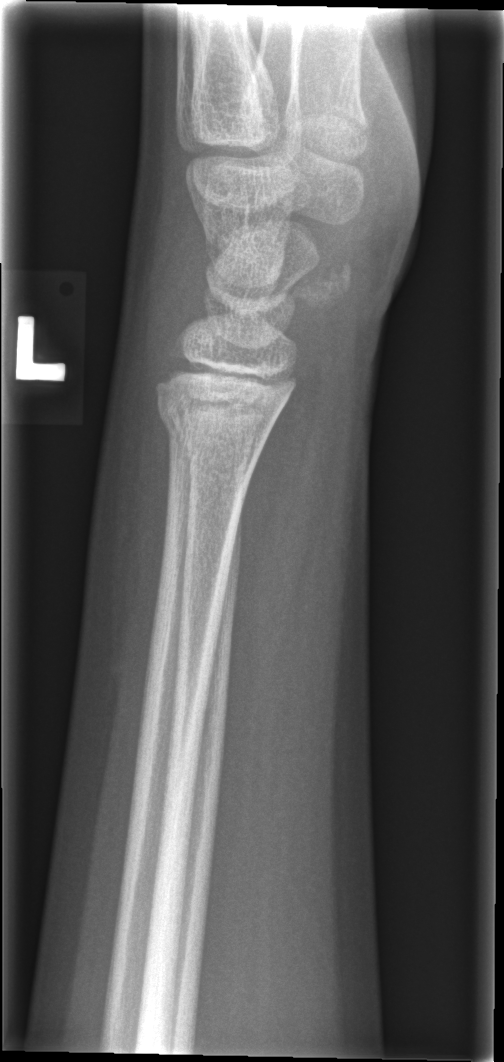
L plain radiograph of the wrist · lat view · 10.6y M · detector: Siemens:
(bounding boxes in image-pixel xyxy)
fracture: 1 @ [154, 397, 277, 461]